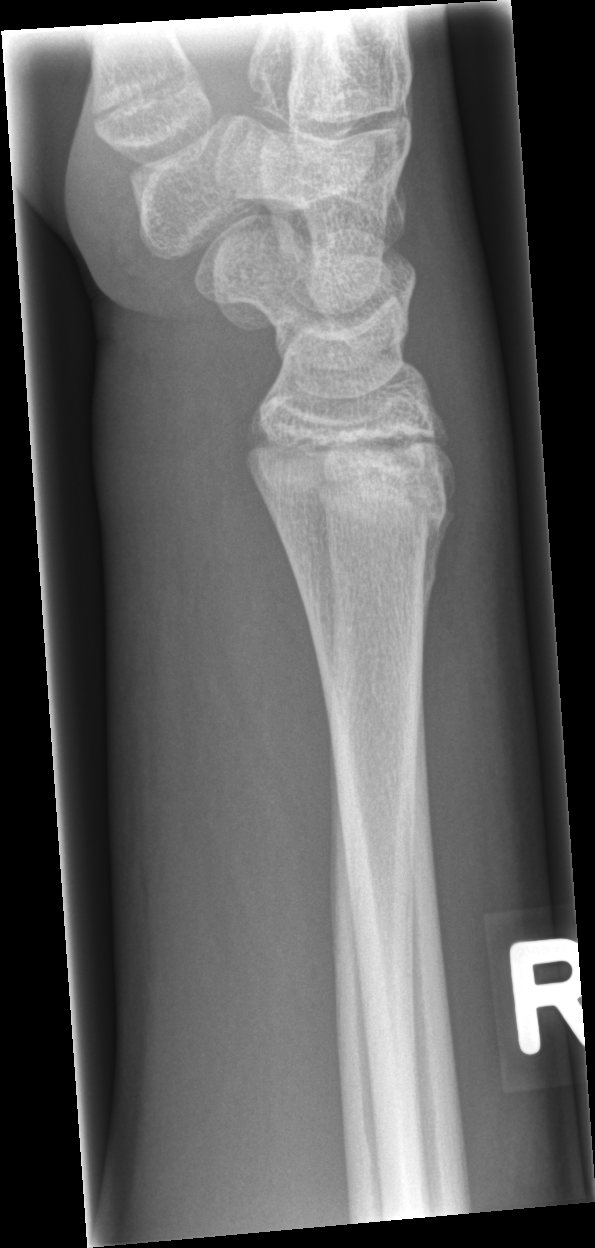
Right wrist plain radiograph of the wrist | lat | presentation radiograph | 85.7 mm image width:
soft-tissue finding: 1 @ (116, 294, 343, 1079)
fracture: (243, 462, 450, 545), (322, 527, 441, 613)
positive pronator fat-pad sign: 1 @ (193, 375, 337, 839)